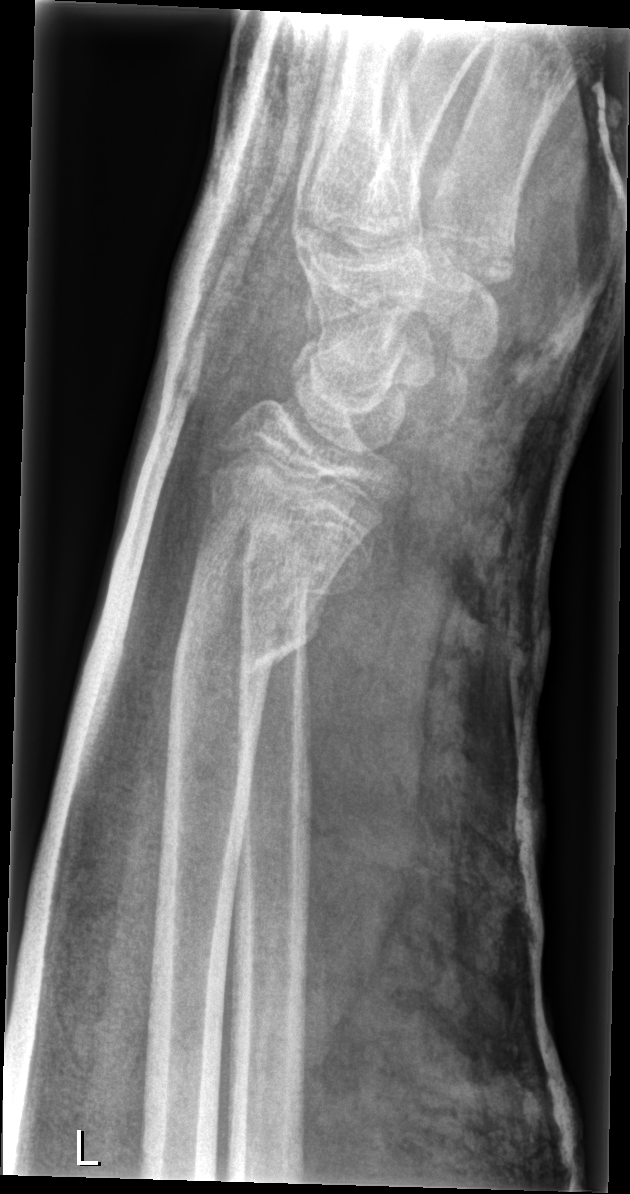
Lat projection; left wrist XR; pediatric patient (girl, age 11.7); cast in situ; image size 630x1194
* Pixel coordinates, top-left origin, xyxy.
* AO code 23r-M/2.1; 23u-E/2.1.
* Fx — <167,527>-<324,671>.